R wrist XR; lateral view; subsequent exam; 432 x 874 px. 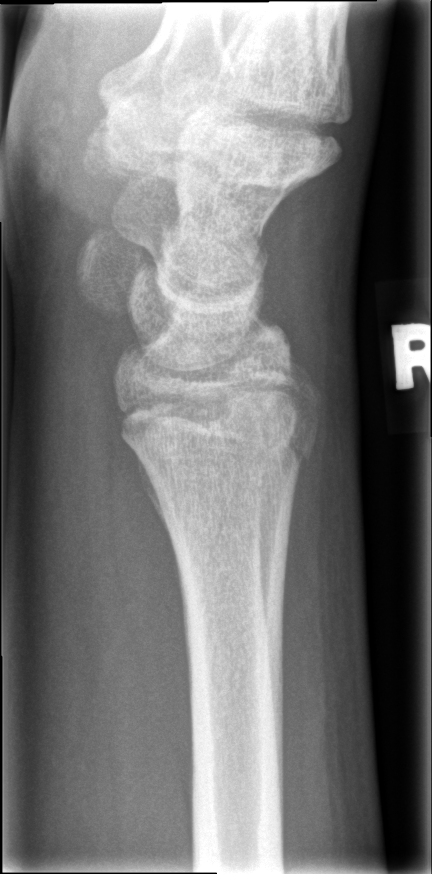

(bounding boxes in image-pixel xyxy)
bone fracture: [115, 377, 325, 476]
periosteal thickening: 1 @ [136, 452, 177, 557]